Lateral projection · left wrist pediatric wrist radiograph · girl, 10 yo · image size 377x798:

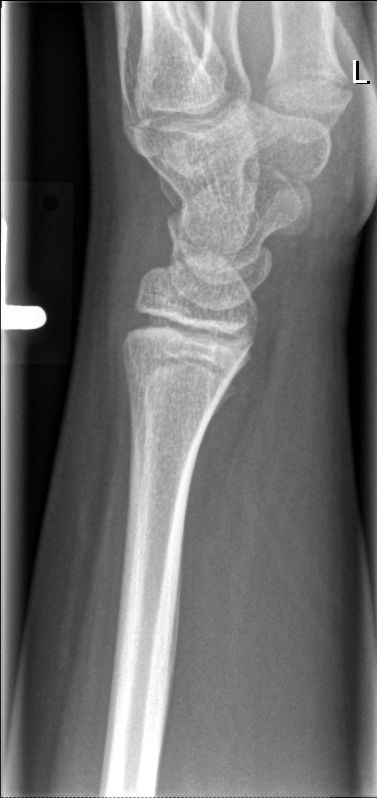
* Fx: none.